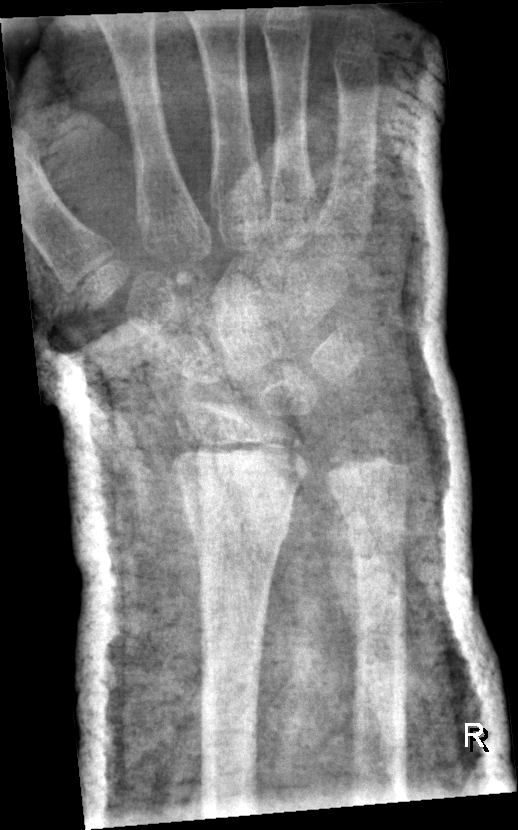
Rt wrist radiograph · PA view · in cast · 518 by 830 pixels —
• Fracture classified AO/OTA 23r-M/3.1; 23u-M/2.1.
• Fx identified at 181,495,293,546.